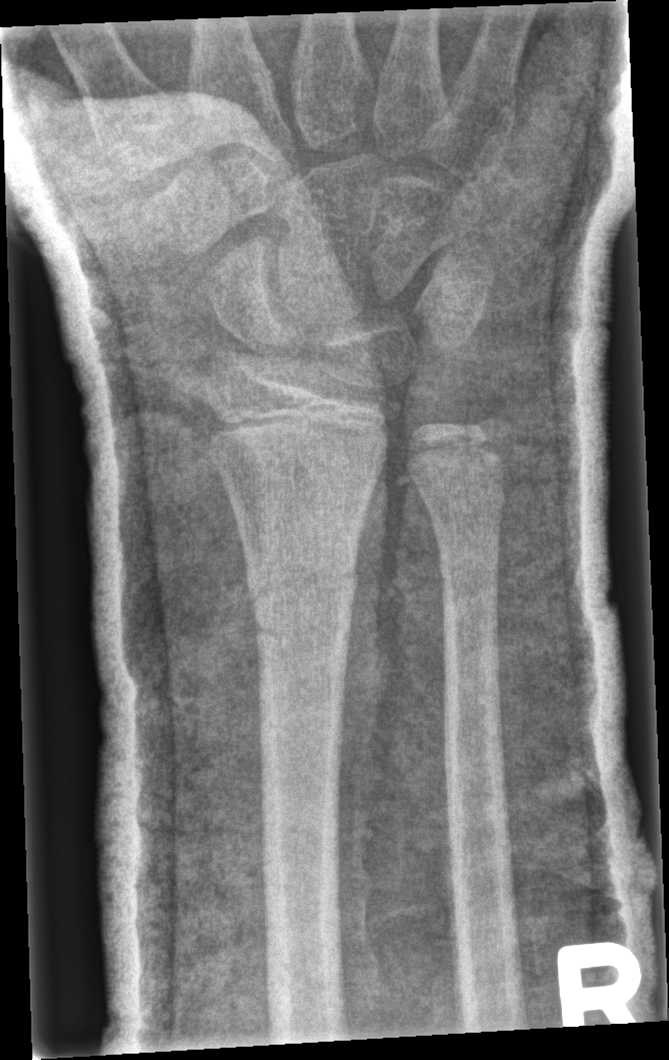
Right wrist radiograph, frontal, age 11.7 y, boy, follow-up study.
Fx = (242, 550, 363, 636)